Left wrist XR; AP view; 17y M; 662 x 1104 px: 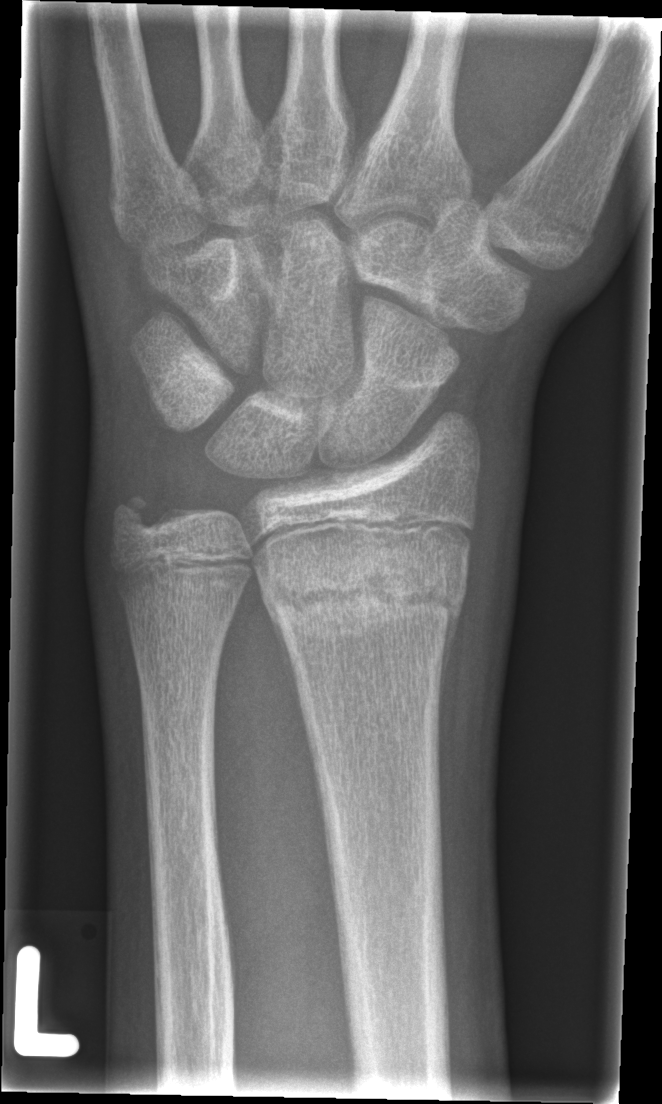 AO code 23r-M/3.1; 23u-E/7.
Periosteal reaction identified at 262,600,313,764; 437,592,466,787.
Fx identified at 258,557,470,647; 105,487,166,553.